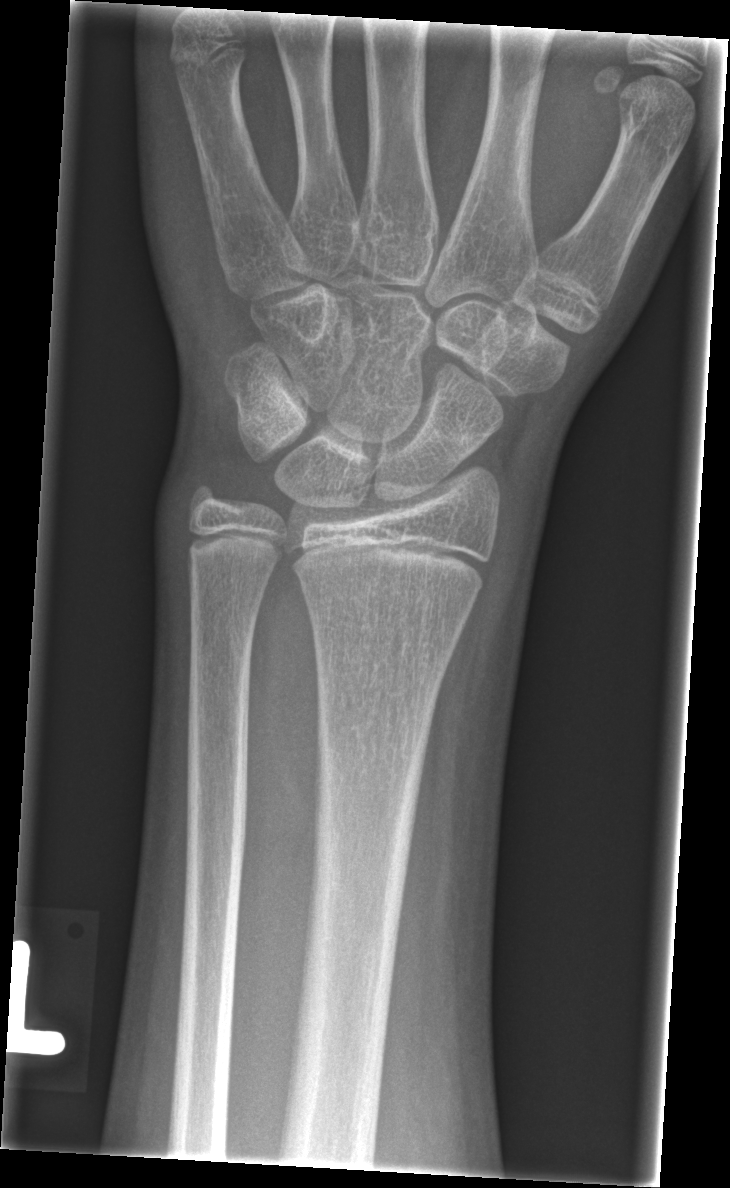

L wrist plain film · AP view · 730 by 1188 pixels.
• No fracture annotation.